Right wrist pediatric wrist radiograph | lat projection | boy, 9.7 yo | equivocal findings | acquired on Siemens | image width 86.8 mm | 603x814
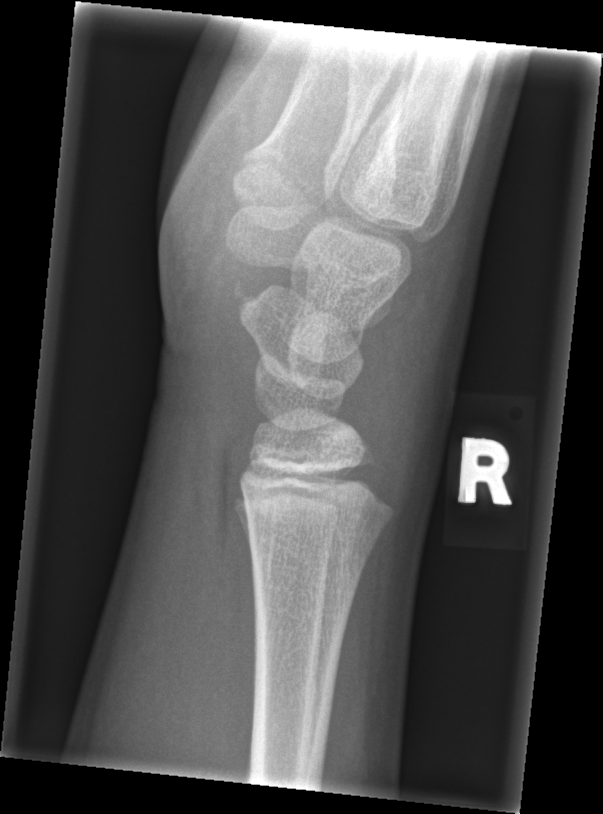

Findings: Bone fracture identified at (240, 488, 398, 573).